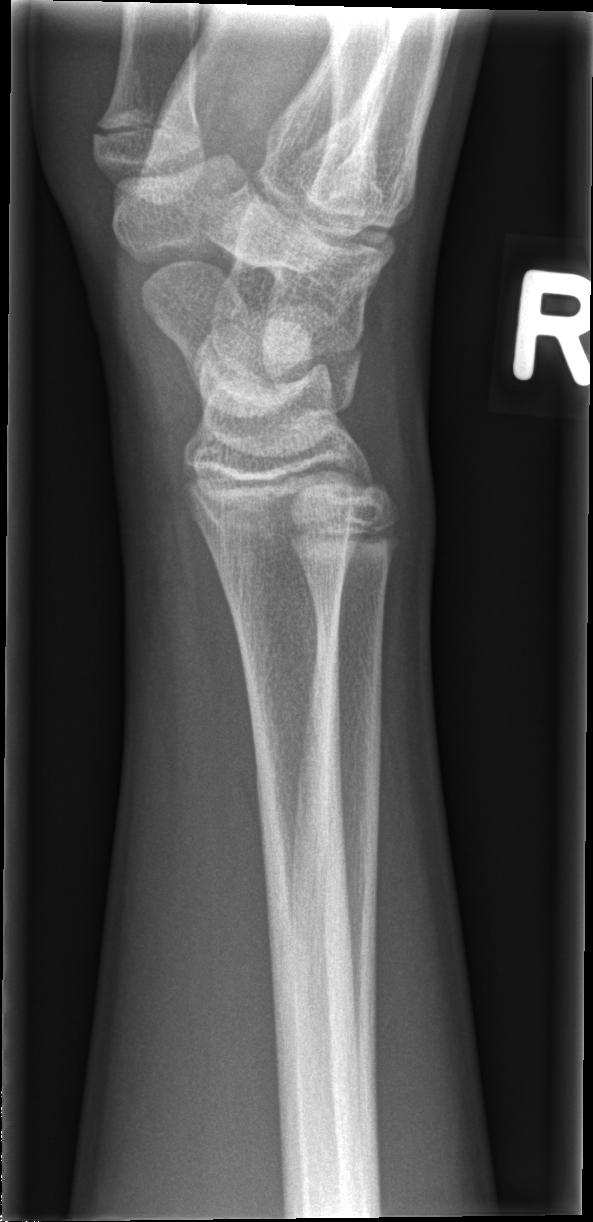
Lateral view | right pediatric wrist radiograph | 12.8-year-old boy.
• No fracture bounding box.